Posteroanterior projection · right wrist XR · 13.2-year-old male · 562 by 762 pixels. 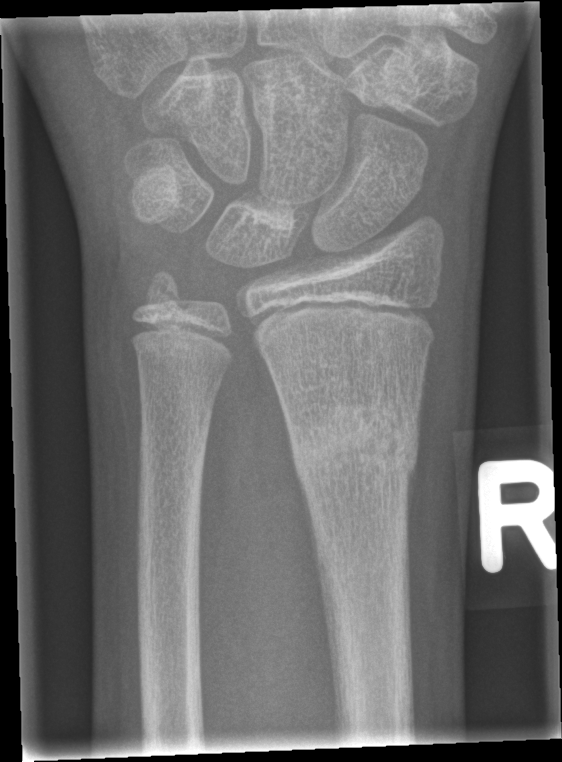

Q: Is there osteopenia?
A: Osteopenia
Q: What is the AO/OTA classification?
A: AO/OTA classification: 23r-M/2.1; 23u-E/7
Q: Locate any fractures.
A: Fractures — bbox(289, 395, 425, 488); bbox(146, 268, 194, 313)